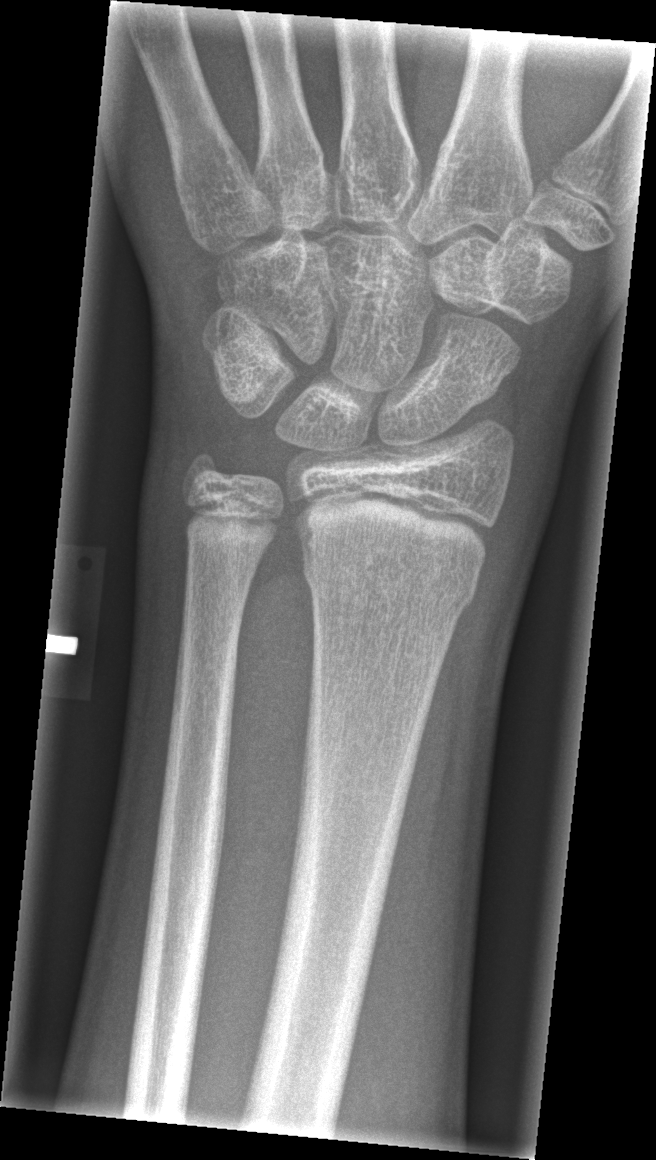
Posteroanterior; left wrist radiograph; presentation radiograph; Siemens; image 94.5 mm wide —
(bounding boxes in image-pixel xyxy)
Bone fracture = 1 @ bbox(299, 516, 481, 624)